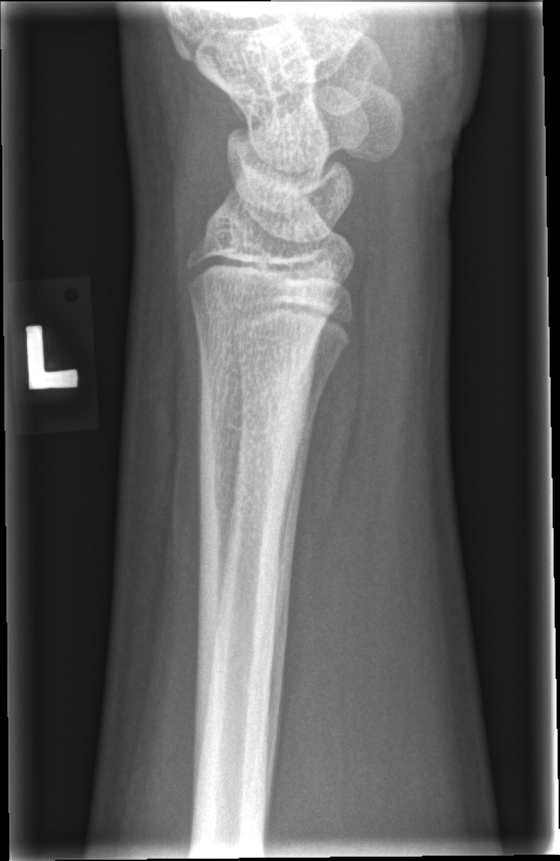

Lateral projection, left wrist X-ray.
- No fracture labeled.